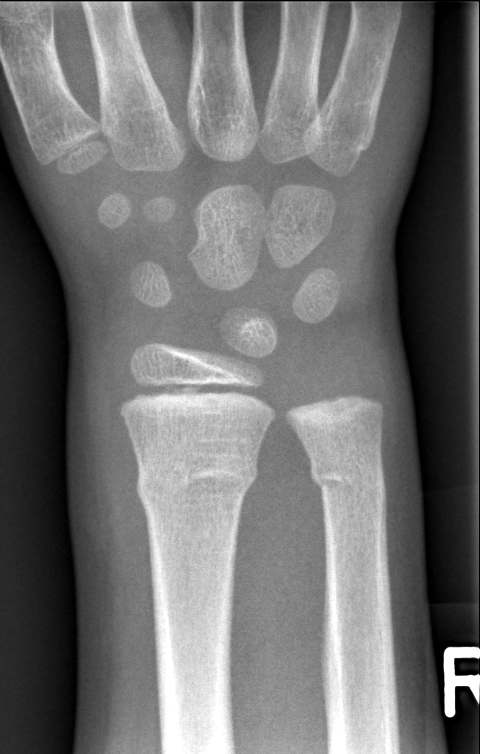
Right wrist XR · frontal projection · Siemens.
AO classification: 23-M/2.1
Bone fracture: 2 @ bbox(133, 456, 260, 513) bbox(306, 456, 389, 506)
Soft-tissue swelling: 1 @ bbox(68, 337, 152, 597)